Posteroanterior, Lt wrist X-ray, follow-up:

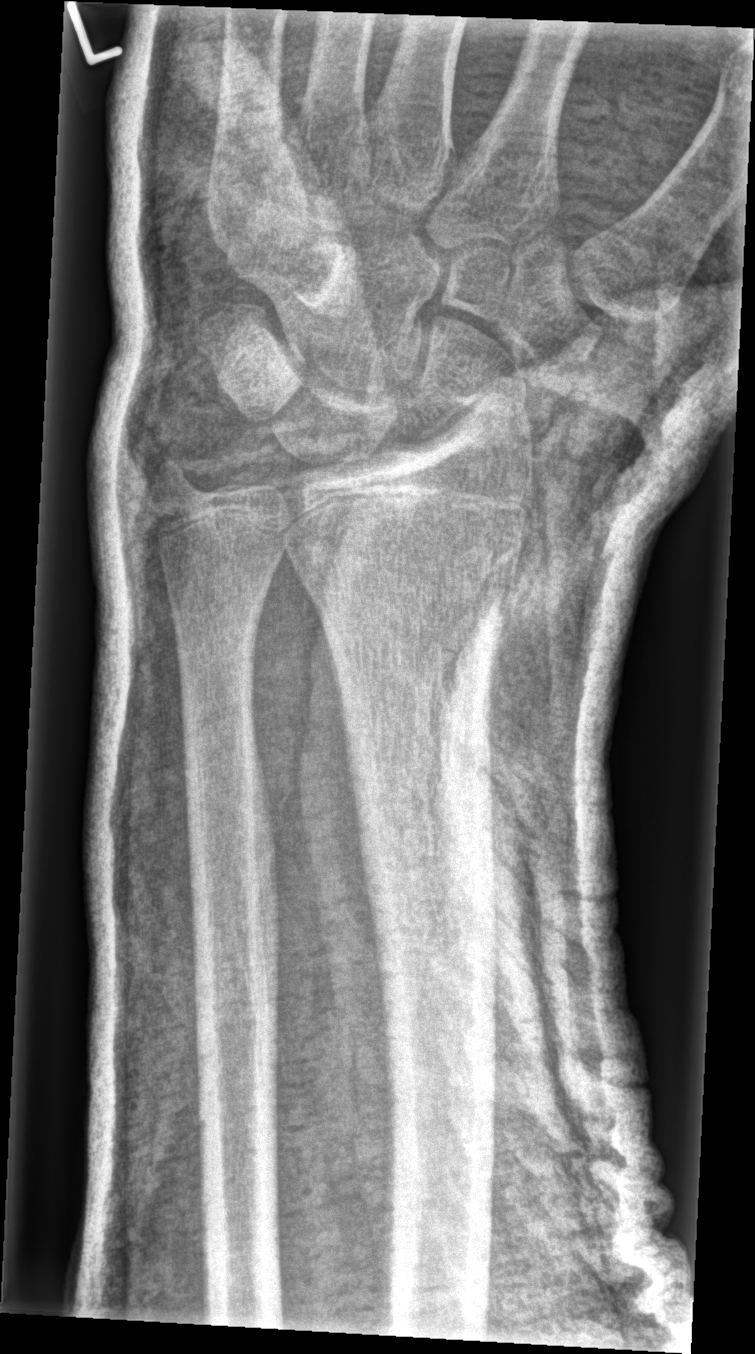

Fracture present, but no bounding box because it is not clearly seen in this view. AO code 23r-M/3.1; 23u-E/7.